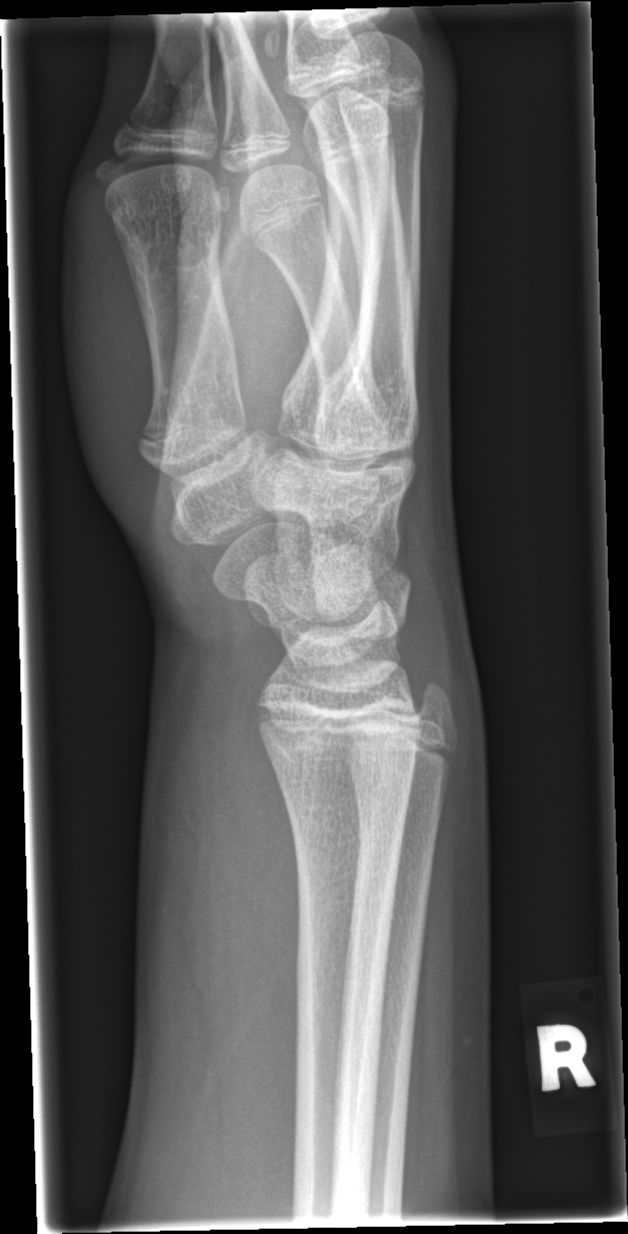

Right wrist X-ray · lat · girl, 12.6 yo.
softtissue: 1 @ (160, 661, 310, 1200)
fracture: none labeled